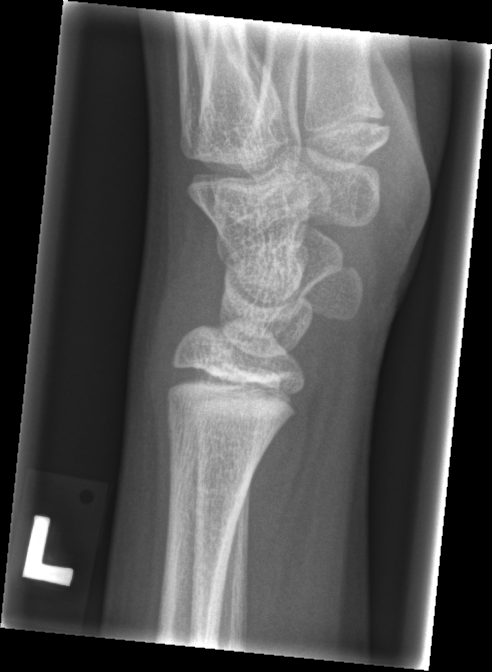

L wrist plain film, lat projection, girl, 10.6 yo, 492 by 672 pixels:
FINDINGS: No fracture labeled.